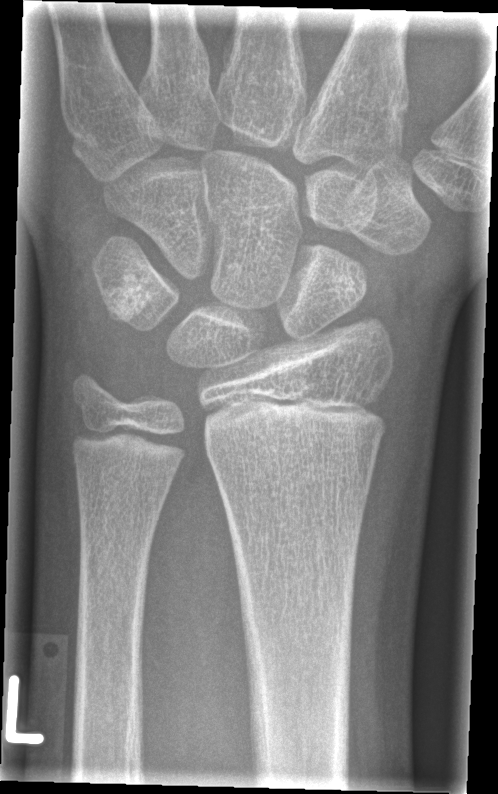

PA, L wrist plain film, male, 13.3 yo, initial study, 498x794.
* No fracture annotation.